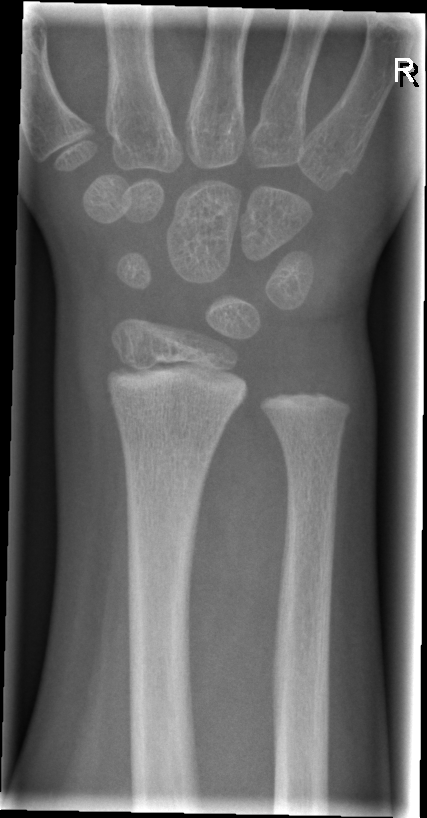 PA, right wrist plain film, 427x818.
FINDINGS — No fracture bounding box.